Rt wrist radiograph | lateral projection | 578 x 869 px.
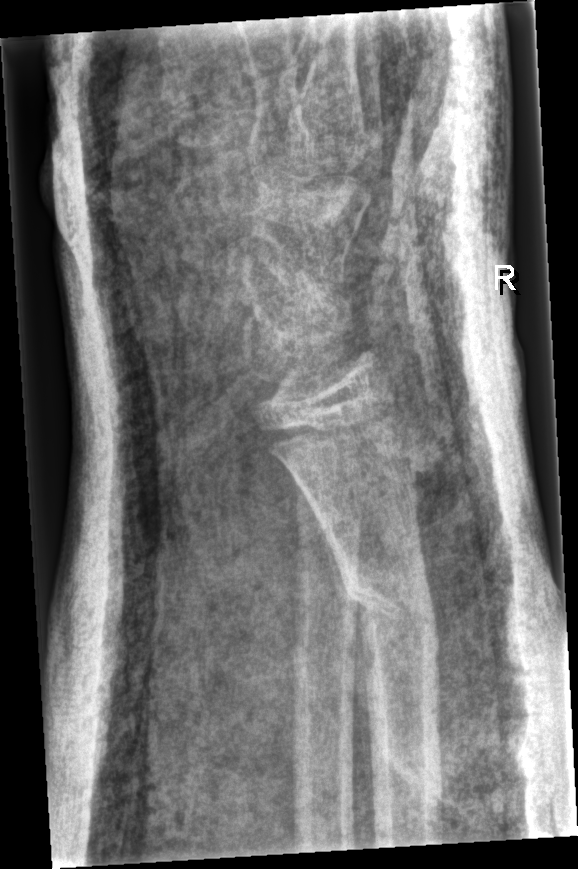
  fracture: [336, 566, 446, 667]
  ao: 23r-M/3.1; 23u-M/2.1